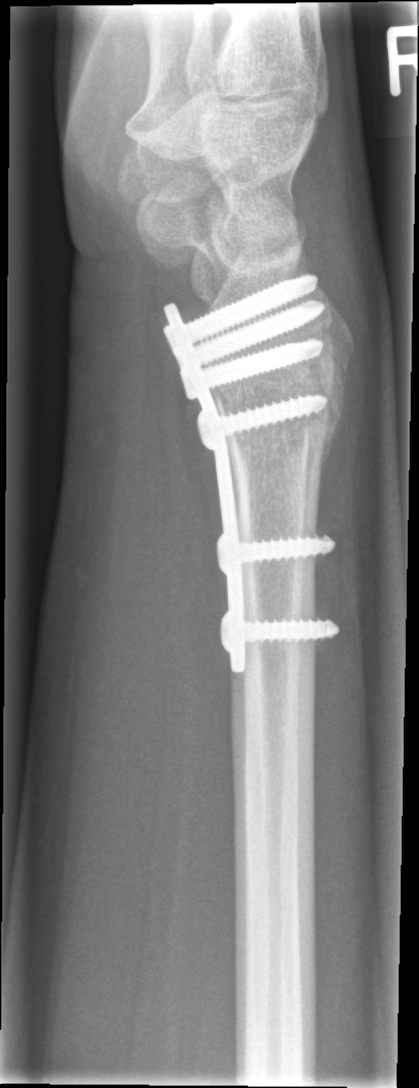

Lat view, right wrist X-ray, 16.7y F, follow-up study, image size 419x1088
metal: 1 @ 162 277 336 675
bone fracture: 217 309 358 476